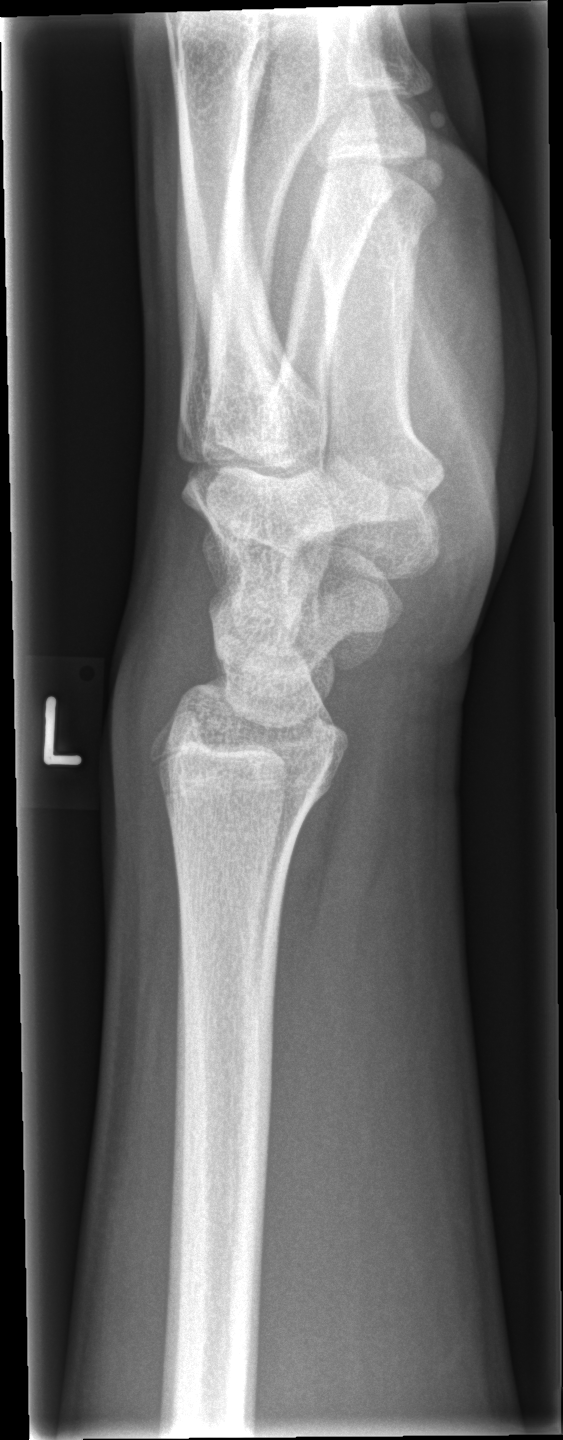

Lateral projection · left wrist X-ray · male, 16 yo · index exam · image size 563x1440.
Bone fracture: none labeled